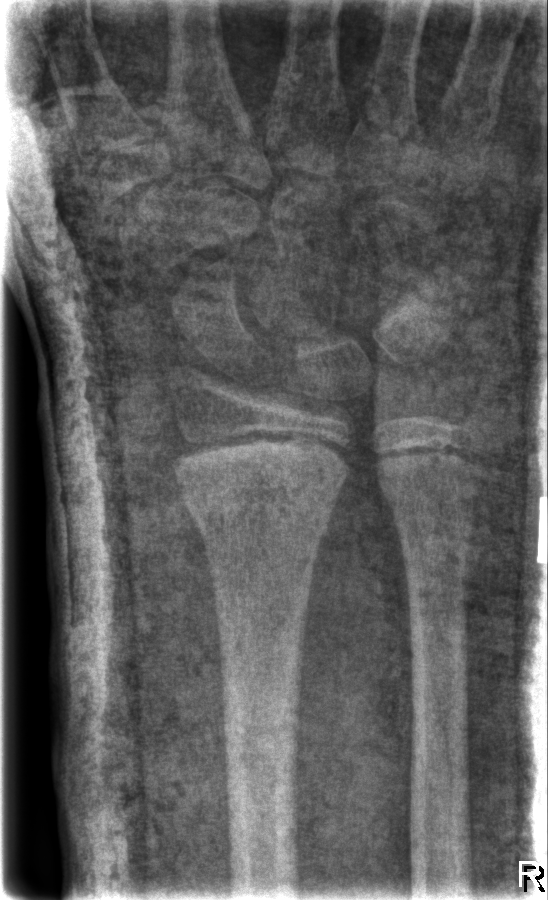

AP projection | Rt wrist XR | in cast | Siemens.
FINDINGS — (bounding boxes in image-pixel xyxy) Fracture classified AO/OTA 23r-M/3.1; 23u-E/7. Fx: bbox(173, 464, 342, 554).